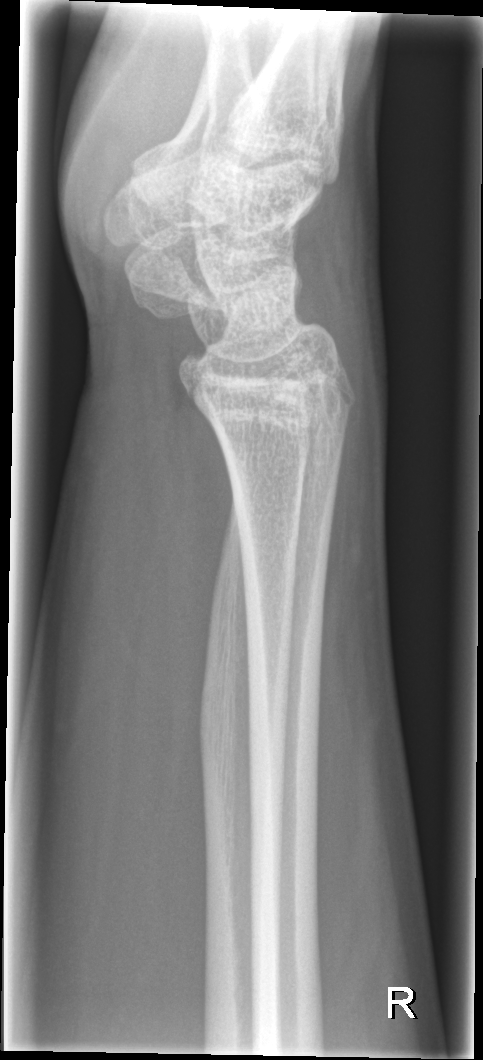
Lateral, R wrist plain film, image size 483x1060.
No fracture annotation.